Lat projection | Lt wrist plain film | pediatric patient (boy, age 13.9) | follow-up. 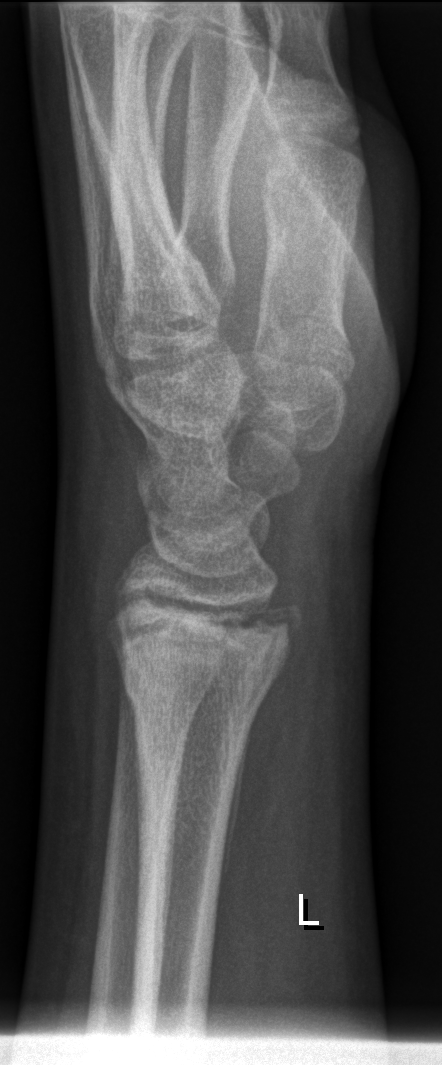

• One bone fracture at <100,588>-<304,720>.
• One periosteal reaction at <216,705>-<254,915>.